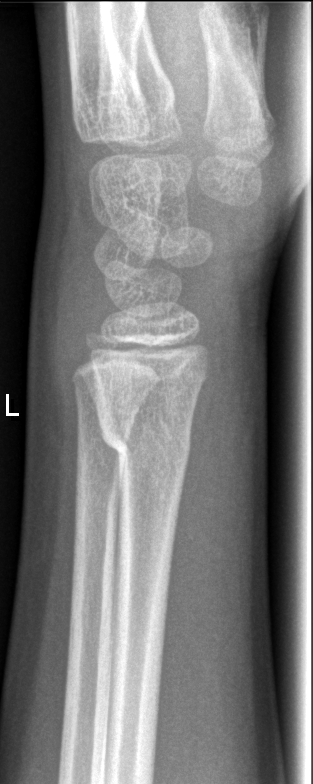 Lat view | left wrist plain film | pediatric patient (girl, age 8.1).
fracture: 95,409,195,488